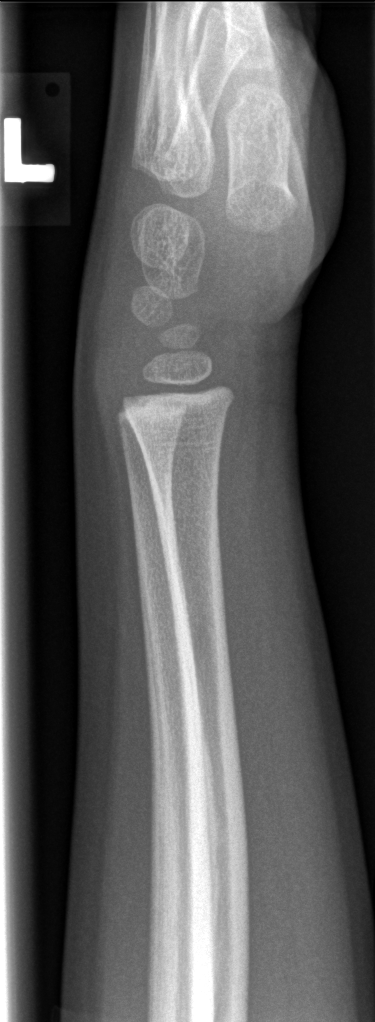
Left wrist X-ray · lateral
Boxes as x1,y1,x2,y2 (top-left / bottom-right, pixel units). Bone fracture — 182,732,255,1015. AO code 22r-D/1.